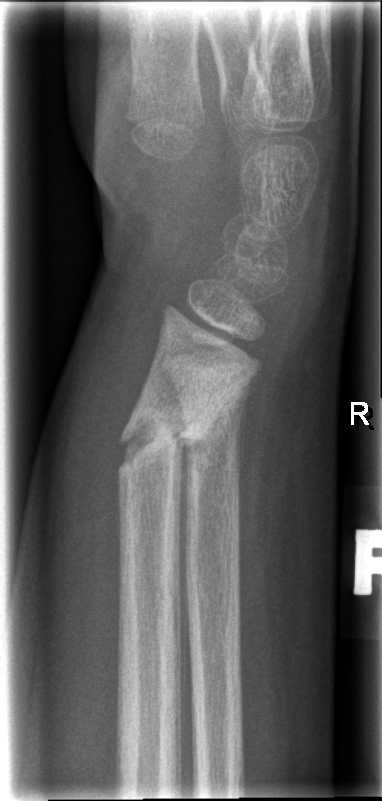

Right wrist plain radiograph of the wrist | lateral view —
Boxes as x1,y1,x2,y2 (top-left / bottom-right, pixel units).
Fx — (left=107, top=404, right=229, bottom=498).
Fracture classified AO/OTA 23-M/2.1.
Osteopenic.